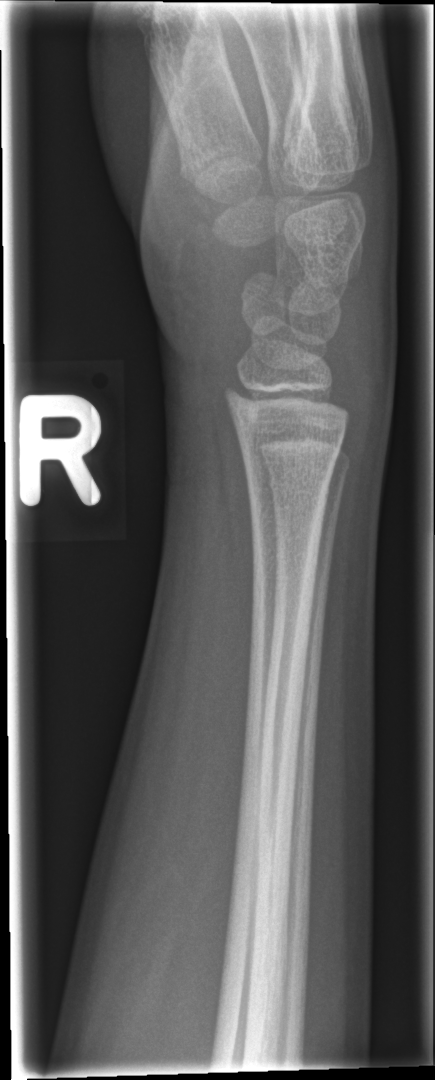

Lat view; R wrist X-ray; male, 9.8 yo.
{"fracture": "none labeled"}